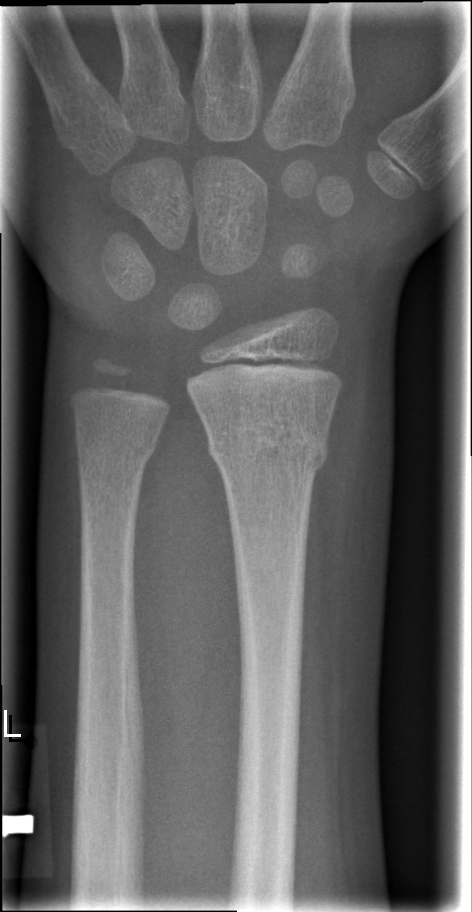
Left wrist X-ray, frontal view, 8.9-year-old boy, Siemens
AO/OTA: 23-M/2.1
Fx: 205 415 333 475 | 74 435 160 474